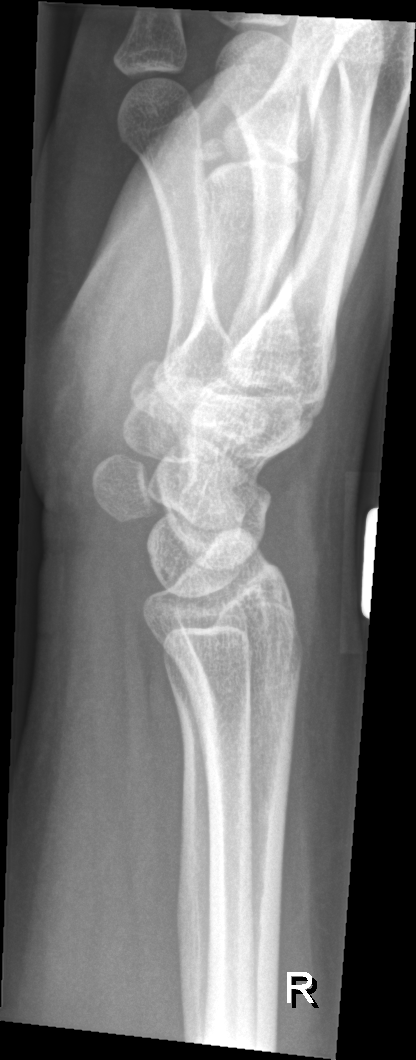

Lateral view | right wrist plain film
FINDINGS: Fracture: none labeled.